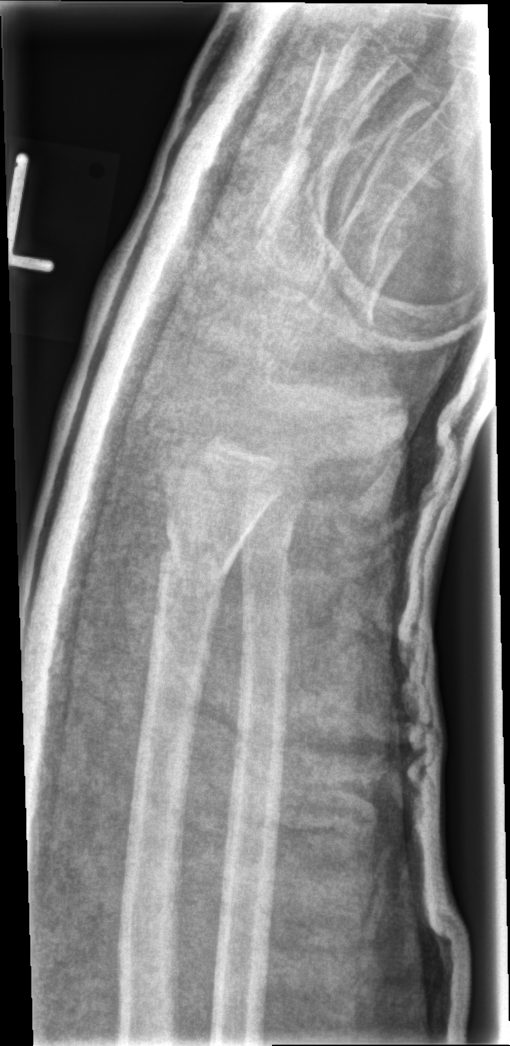

Lt wrist plain film; lat view; imaged through cast; image 73.4 mm wide; image size 510x1046
Boxes as x1,y1,x2,y2 (top-left / bottom-right, pixel units). Fracture classified AO/OTA 23-M/3.1. Bone fracture identified at <156,516>-<231,607> <240,529>-<296,581>.